Lateral projection | left wrist X-ray | girl, 16.3 yo | presentation radiograph | detector: Siemens
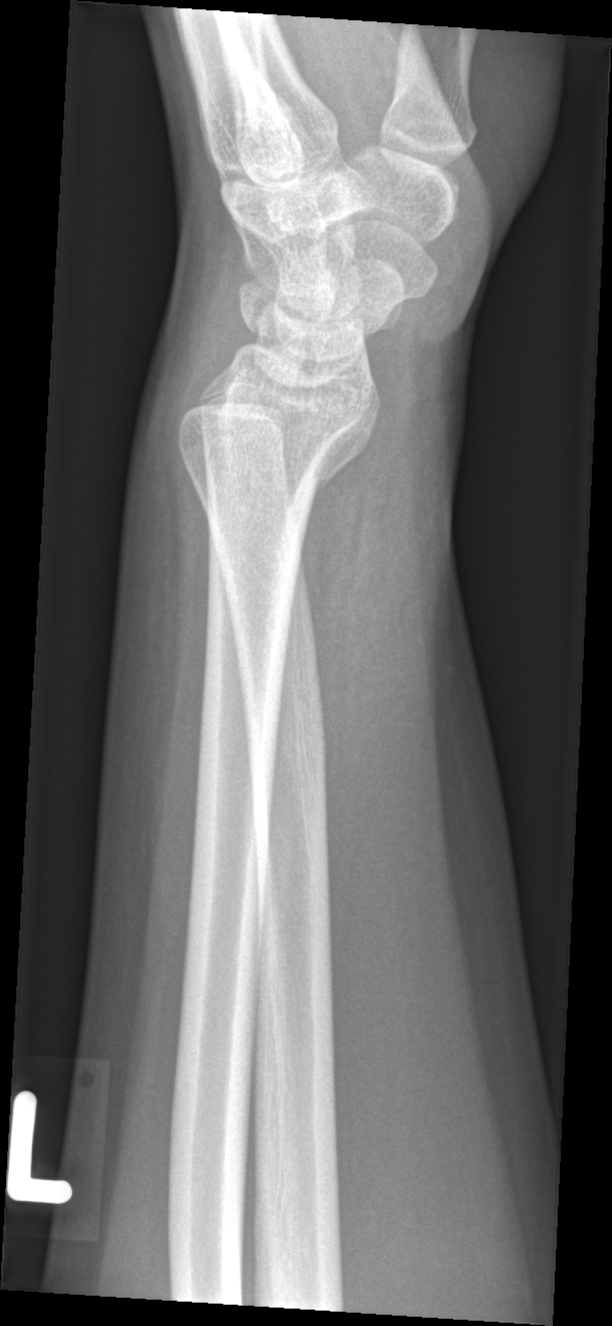 (coordinates are [x1, y1, x2, y2] in image pixels)
soft tissue abnormality: [x1=297, y1=363, x2=448, y2=751]
fracture: [x1=280, y1=380, x2=386, y2=503]
AO classification: 23r-M/3.1; 23r-E/7